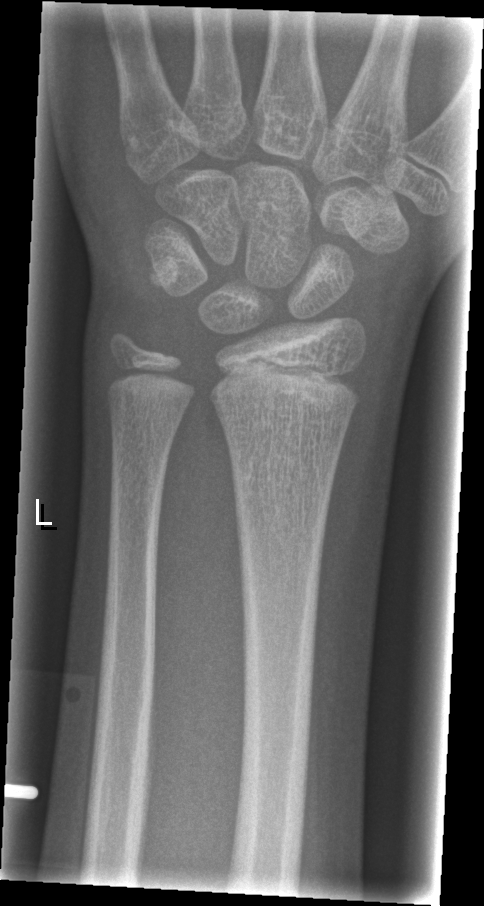

Frontal; Lt wrist XR; female, 10.5 yo; index exam; image size 484x906:
No fracture labeled.